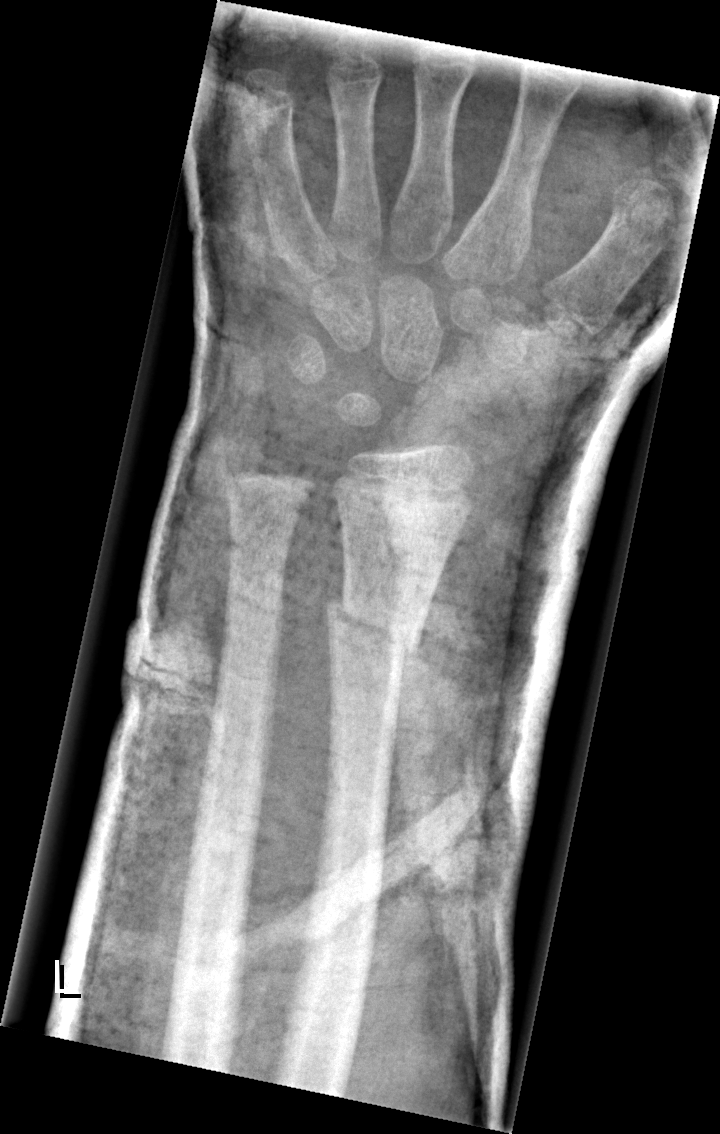
L plain radiograph of the wrist · PA projection · imaged through cast.
Q: What is the AO/OTA classification?
A: AO code 23r-M/3.1; 23u-M/2.1
Q: Fracture present?
A: Fx — [321, 591, 425, 666]